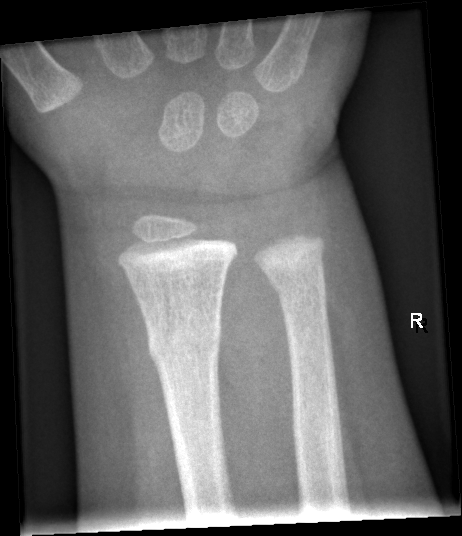
AP | R plain radiograph of the wrist | pediatric patient (boy, age 1.8) | 66.5 mm image width —
FINDINGS: (boxes as x1,y1,x2,y2 (top-left / bottom-right, pixel units)) Two bone fractures at <144,315>-<225,371>, <264,253>-<329,306>. AO code 23-M/2.1.